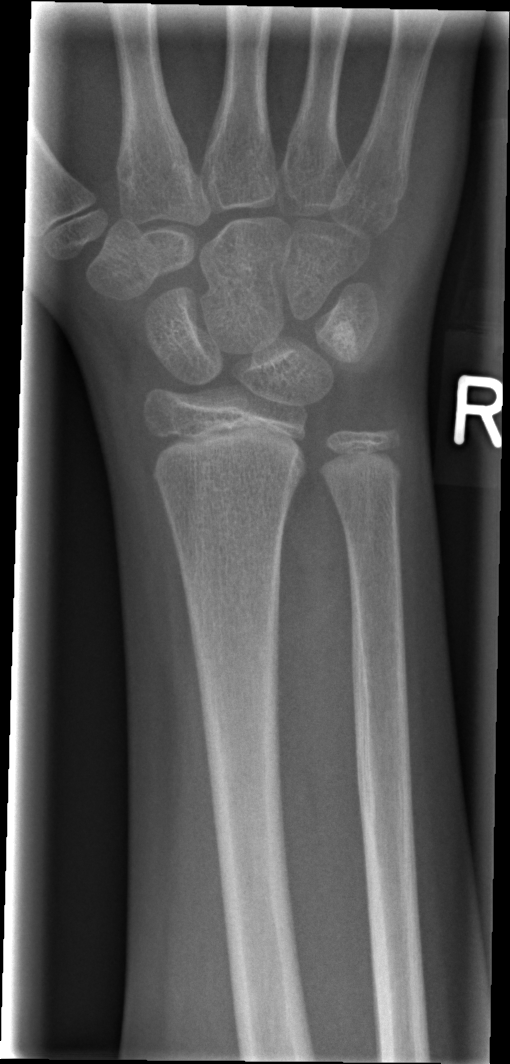
PA/AP view · Rt wrist XR · age 8.9 y, girl · 510x1064
  fracture: none labeled